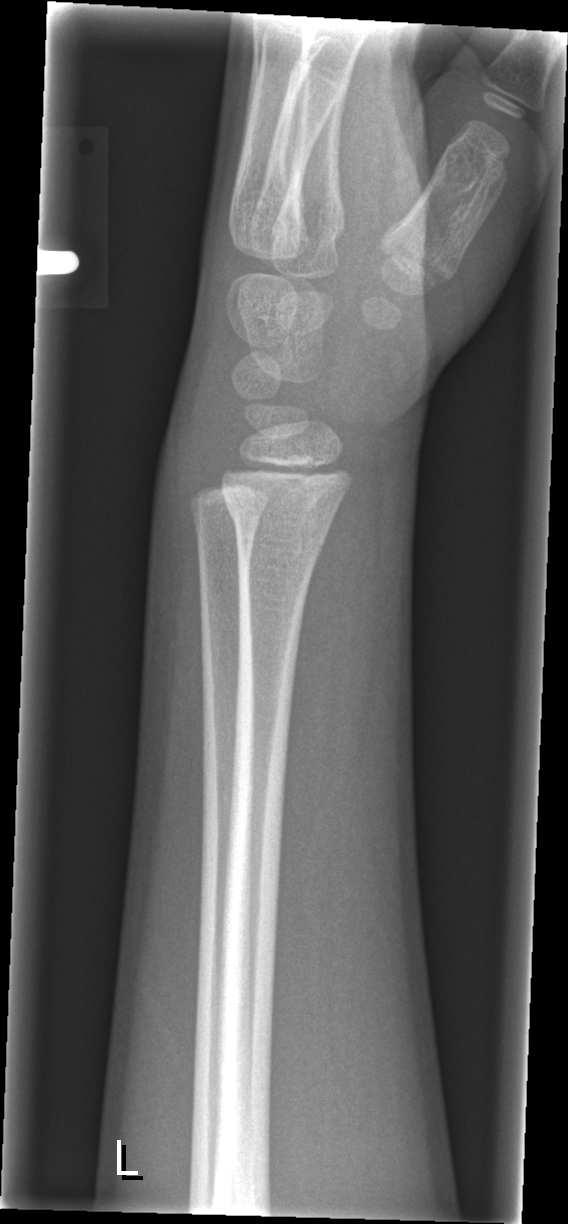 Lateral; Lt plain radiograph of the wrist; pediatric patient (boy, age 8.9); initial study.
Fx: 1 @ [x1=220, y1=484, x2=343, y2=540]